Lateral view; left wrist pediatric wrist radiograph; subsequent exam; 496 by 810 pixels.
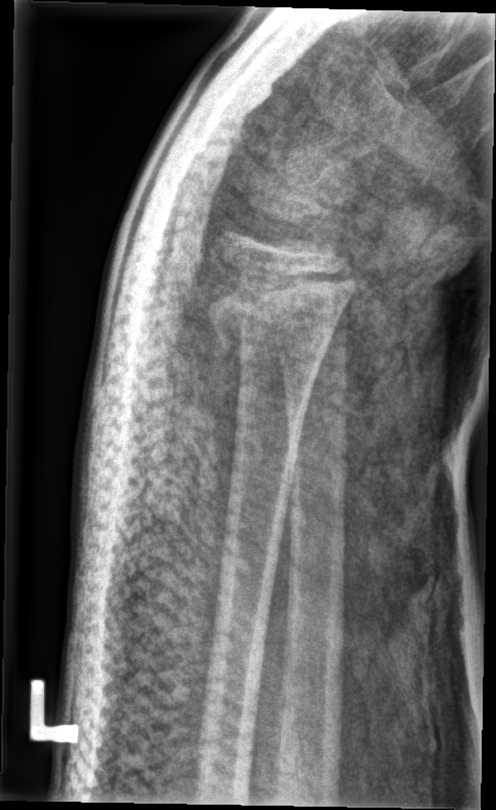

- Fx — (left=205, top=260, right=365, bottom=368).
- Fracture classified AO/OTA 23r-E/2.1; 23u-M/2.1.